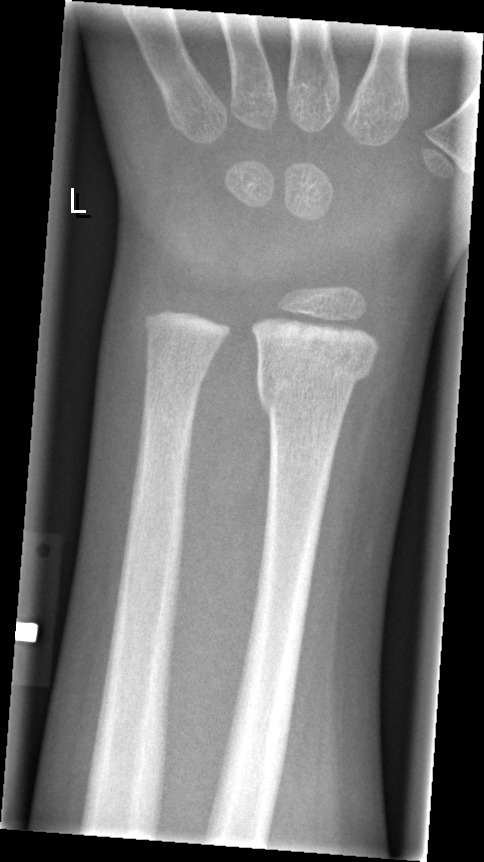
Left wrist XR · posteroanterior view · age 4 y, male.
Findings: AO code 23-M/2.1. Fracture: <253,361>-<375,420>.